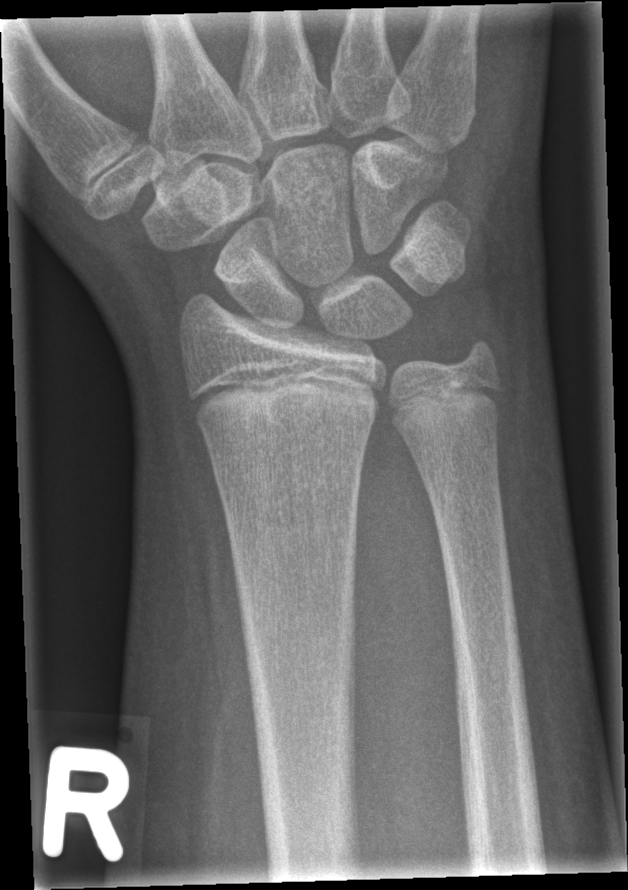
Rt wrist XR; PA projection; 12.6-year-old female; detector: Siemens; 628 x 890 px
{"fracture": "none labeled"}